Frontal; Lt plain radiograph of the wrist; 11.5y F; image size 696x1186
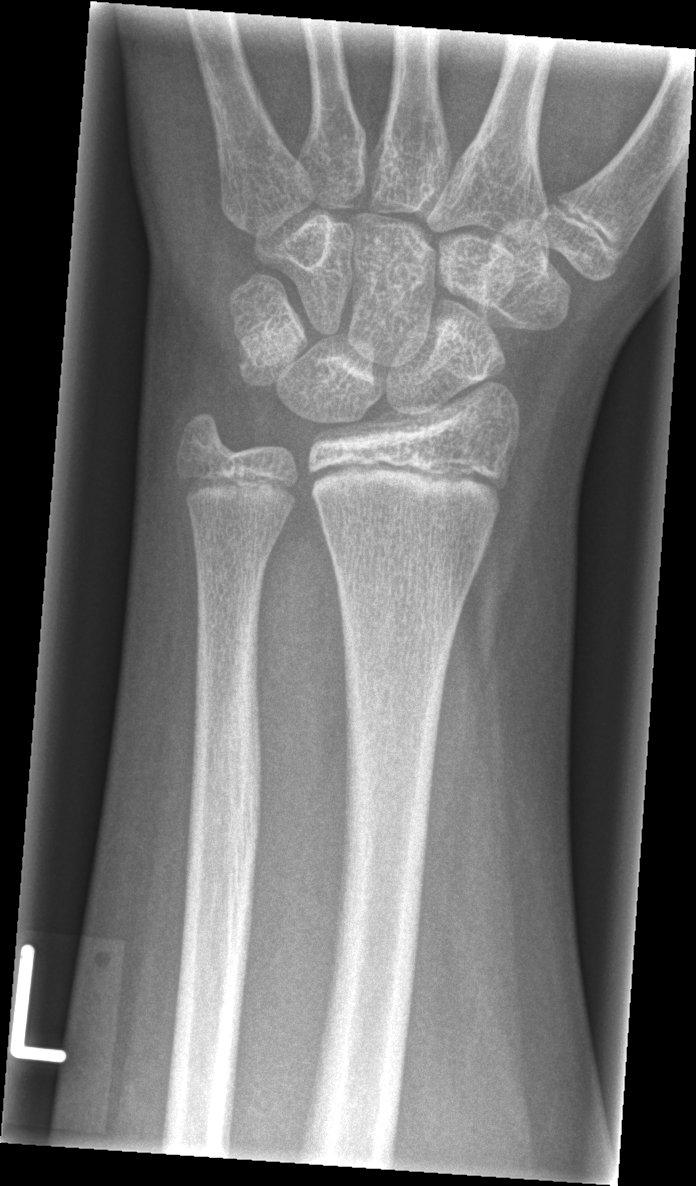

No fracture annotation.